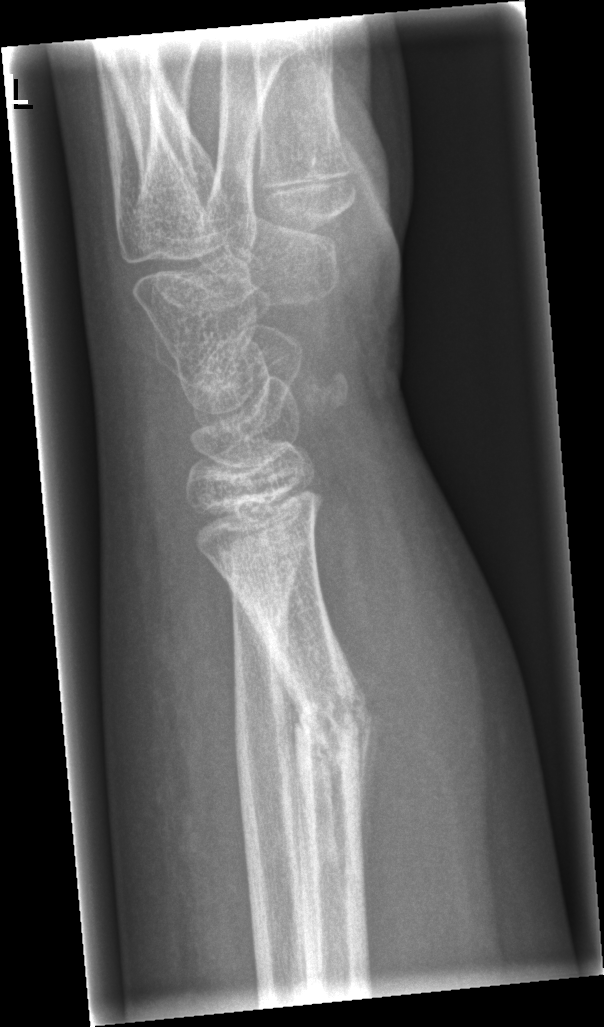 Left wrist radiograph; lat; 10.5y M.
Findings: Fx: (left=278, top=664, right=380, bottom=778). AO/OTA classification: 23r-M/3.1; 23u-M/2.1. Soft tissue abnormality: (left=308, top=463, right=500, bottom=972). Periosteal thickening — (left=237, top=598, right=305, bottom=951), (left=331, top=625, right=383, bottom=862).